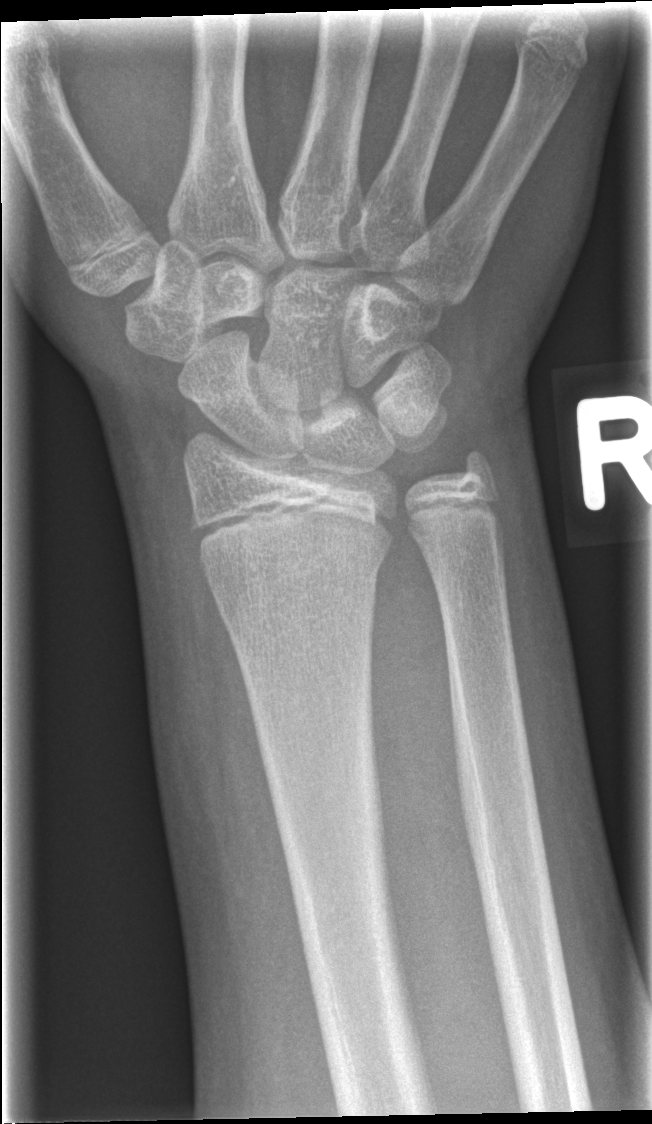
R plain radiograph of the wrist | AP projection | 12.4-year-old female.
Boxes as x1,y1,x2,y2 (top-left / bottom-right, pixel units).
Bone fracture identified at <197,539>-<389,607>.